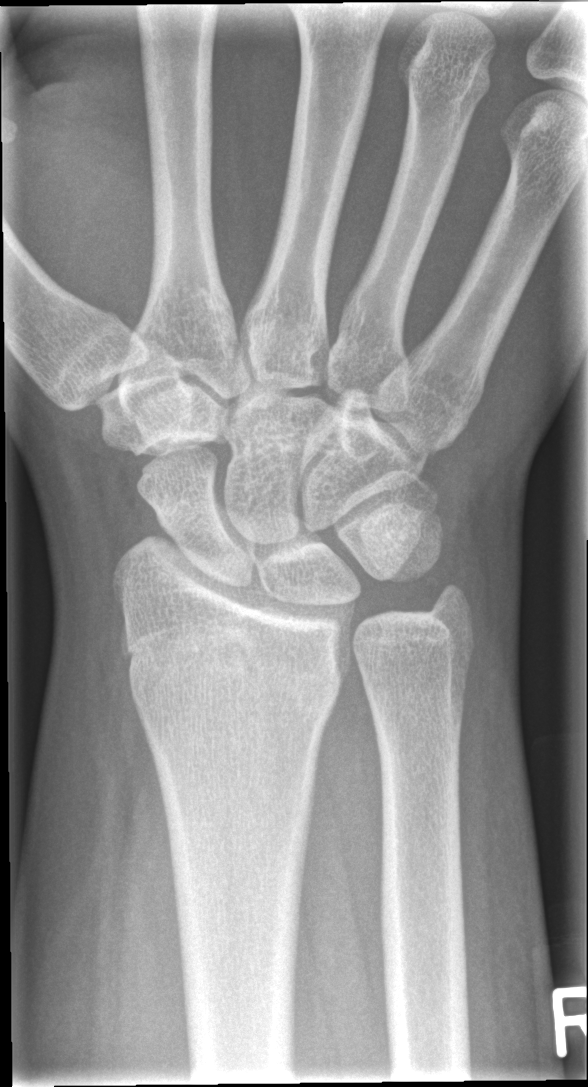 Frontal, R pediatric wrist radiograph, 588 x 1087 px:
FINDINGS: (pixel coordinates, top-left origin, xyxy) Fracture identified at <116,643>-<349,725>.